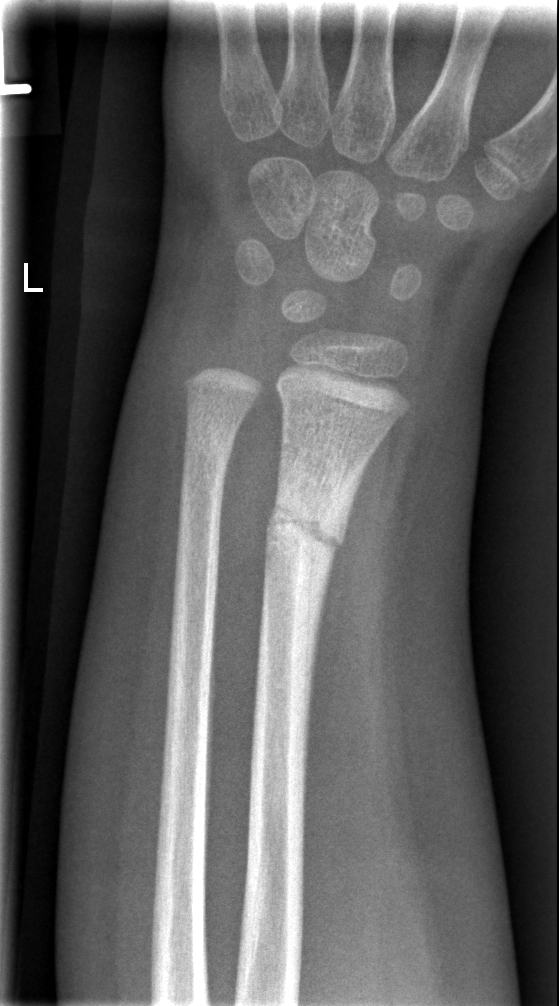

PA projection | L wrist XR | follow-up | detector: Siemens.
Pixel coordinates, top-left origin, xyxy.
AO code 23r-M/3.1; 23u-M/2.1.
Bone fracture: [261, 489, 354, 572]; [177, 411, 242, 484].